Lat · R wrist XR · acquired on Siemens
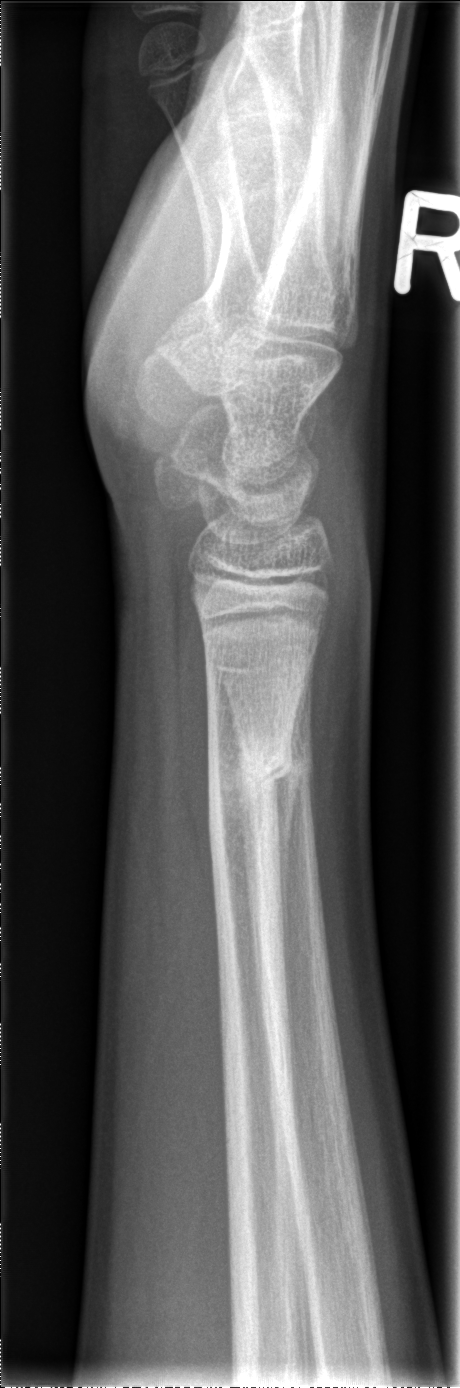 One periosteal reaction at (273, 660, 309, 1039). Fx identified at (203, 736, 298, 818), (236, 737, 318, 801). AO code 23-M/2.1.